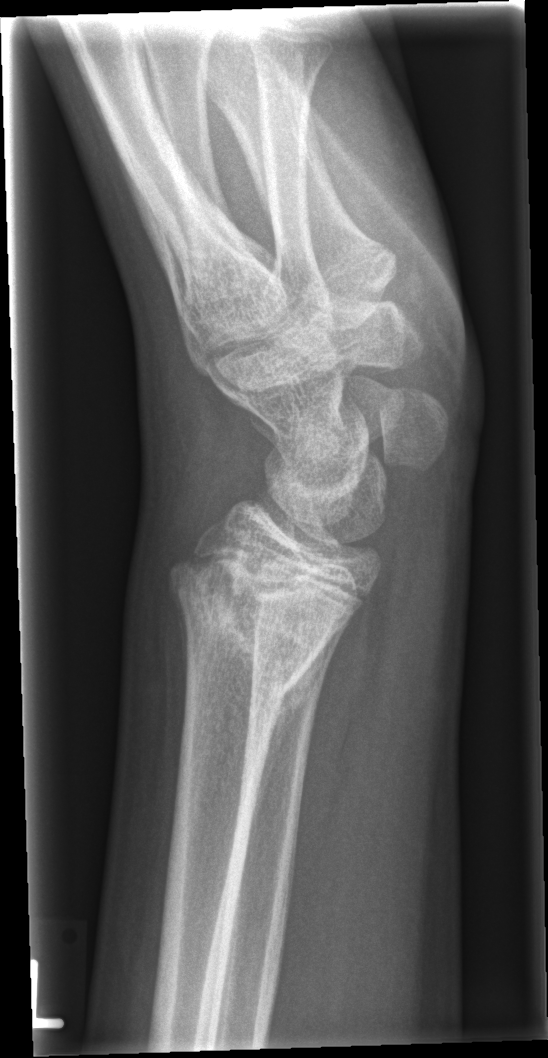
Left wrist plain film | lat | follow-up study:
FINDINGS: AO code 23r-M/3.1. Osteopenic. Fracture — (left=166, top=536, right=356, bottom=717). Periosteal new bone — (left=246, top=629, right=337, bottom=855), (left=171, top=578, right=191, bottom=712).